L wrist plain film | posteroanterior | subsequent exam.

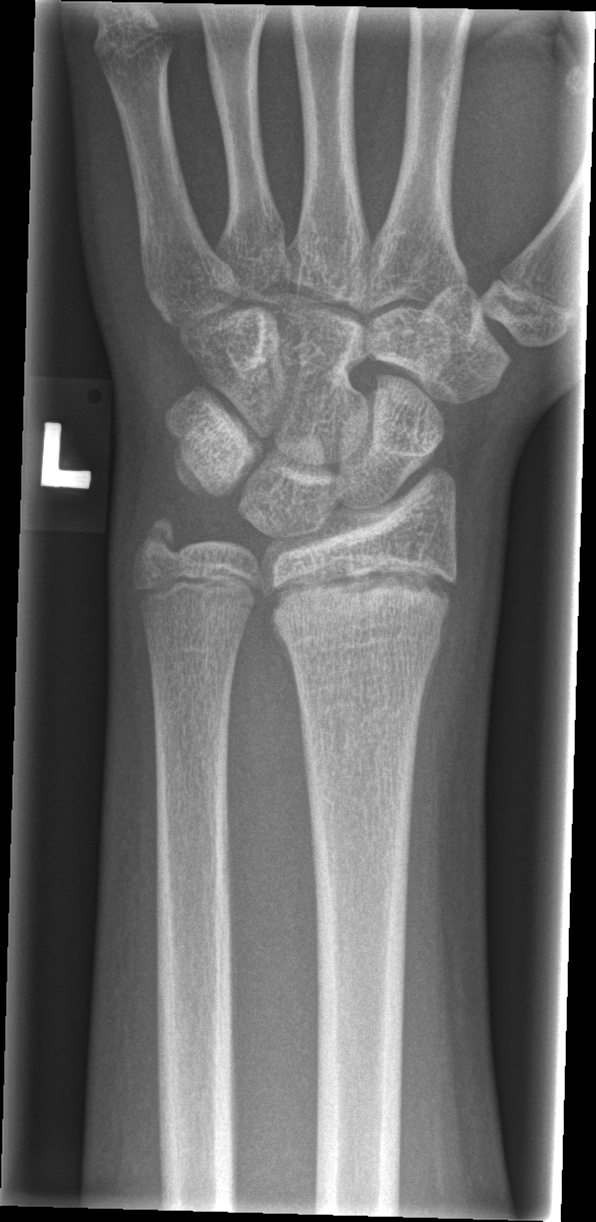 • Boxes as x1,y1,x2,y2 (top-left / bottom-right, pixel units).
• Fracture identified at [259, 590, 452, 687], [128, 507, 195, 578].